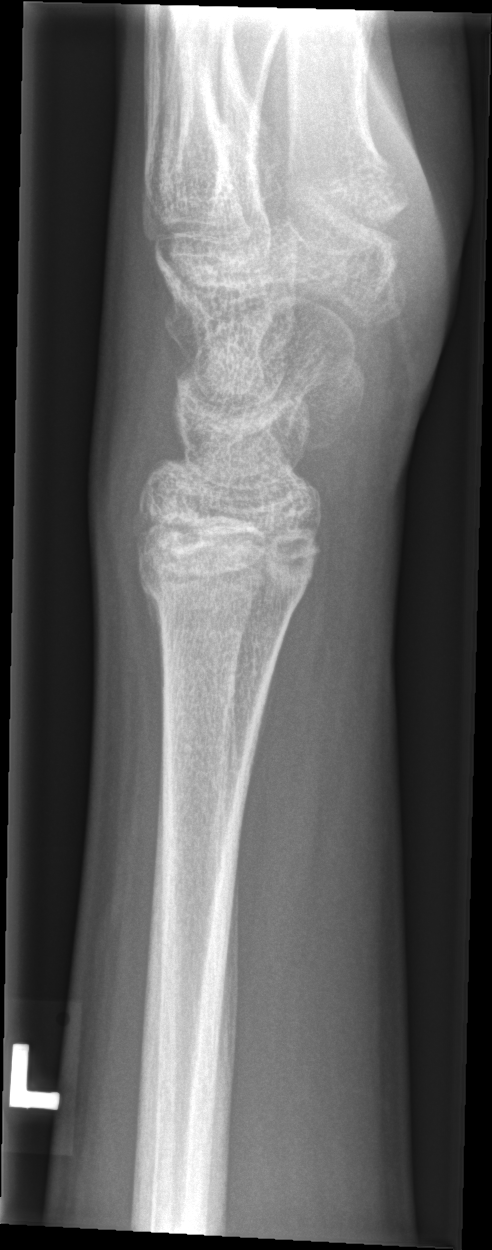

Lateral projection | Lt pediatric wrist radiograph | age 14.4 y, male:
FINDINGS — Bone fracture — 135 515 323 632.